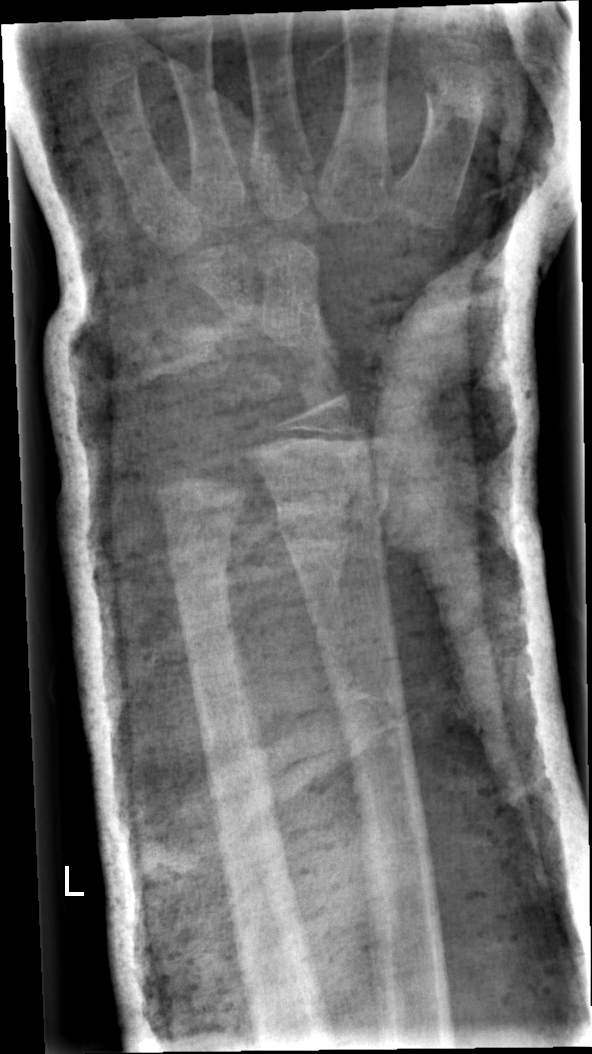

Frontal projection | left plain radiograph of the wrist | 592x1054 —
FINDINGS — Bone fracture: [267, 477, 394, 546]; [165, 534, 237, 591]. AO code 23r-M/3.1; 23u-M/2.1.